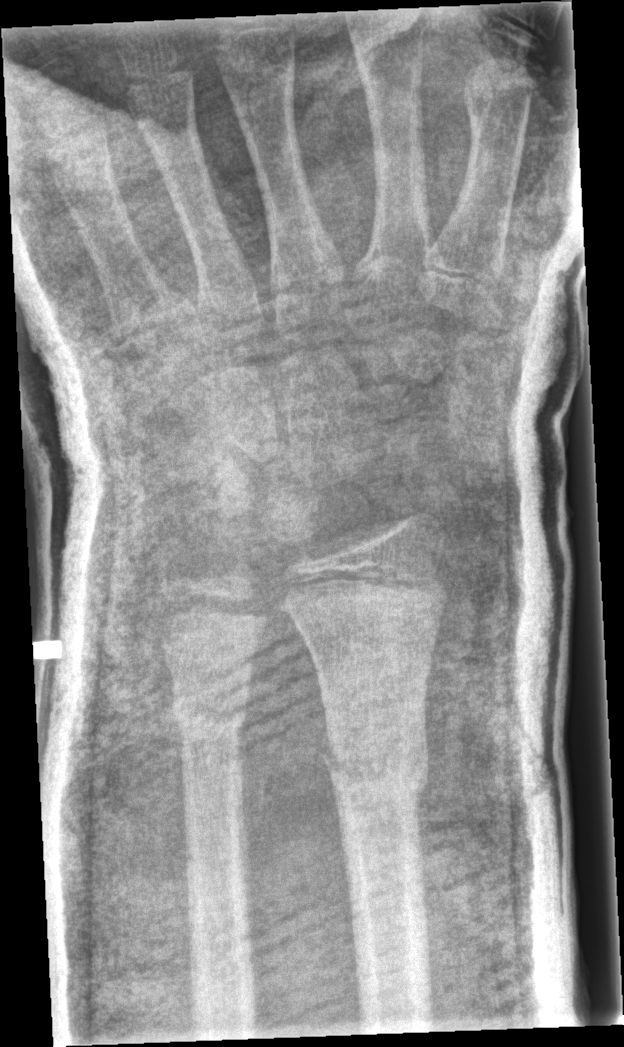

Left wrist radiograph | frontal view | 10.7-year-old boy | cast present
• AO code 23-M/3.1.
• Two fractures at [318, 725, 433, 819], [164, 685, 259, 767].